L wrist XR | lat view | 8.7-year-old boy | index exam | equivocal findings: 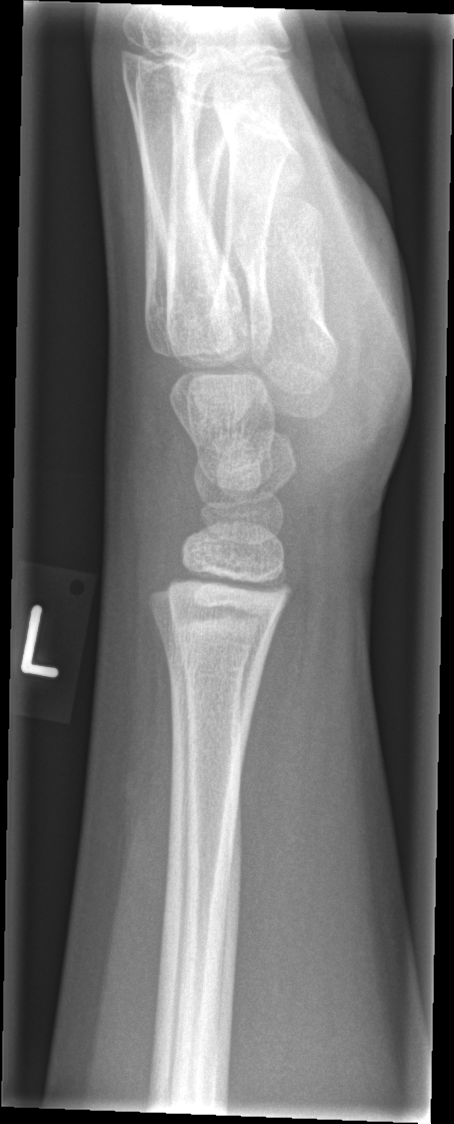
No fracture annotation.